Lat projection; R pediatric wrist radiograph:

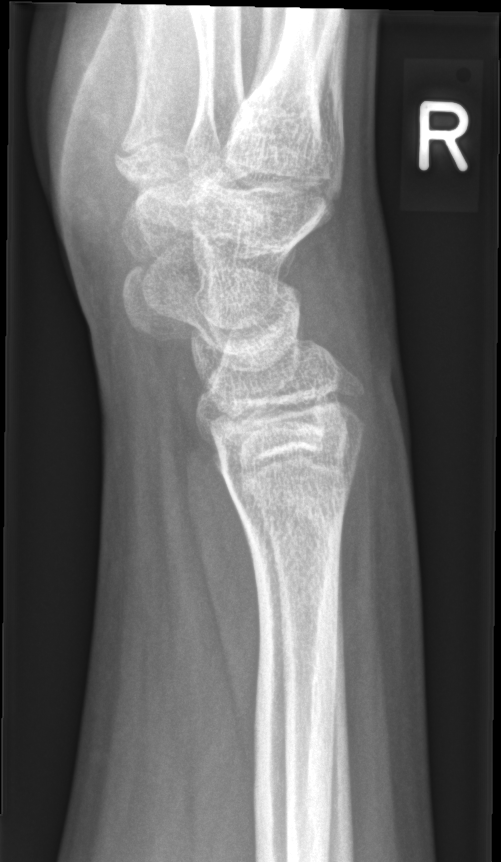
* One Fx at <234,464>-<350,552>.